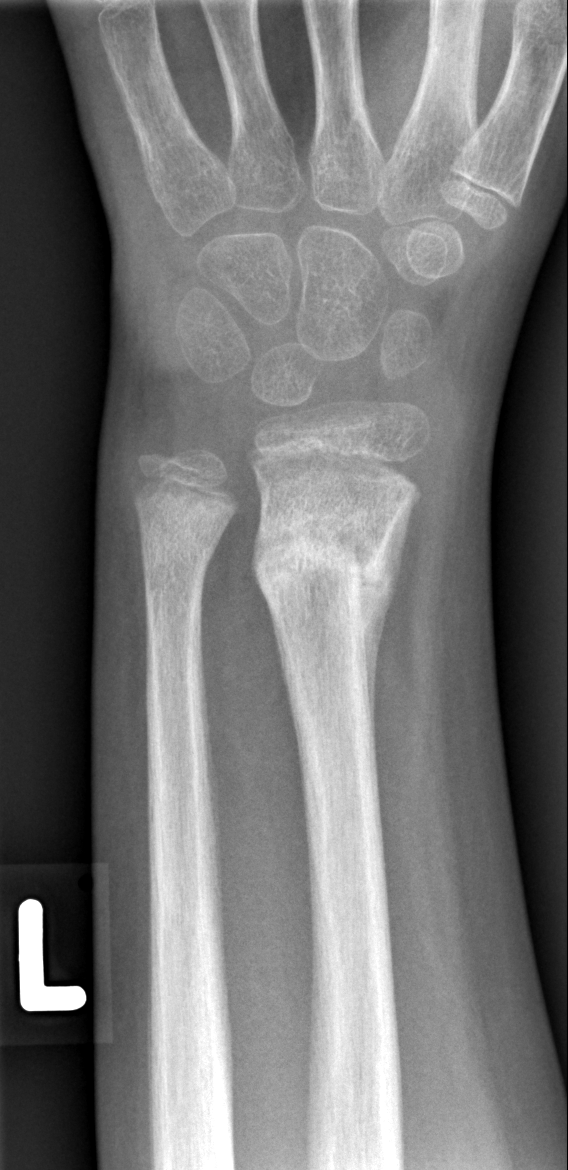 L wrist XR | AP view | boy, 9.9 yo | image size 568x1170
Periosteal reaction = 1 @ [361, 496, 416, 723]
AO code = 23-M/3.1
Bone fracture = 2 @ [248, 511, 401, 617] [137, 519, 221, 583]